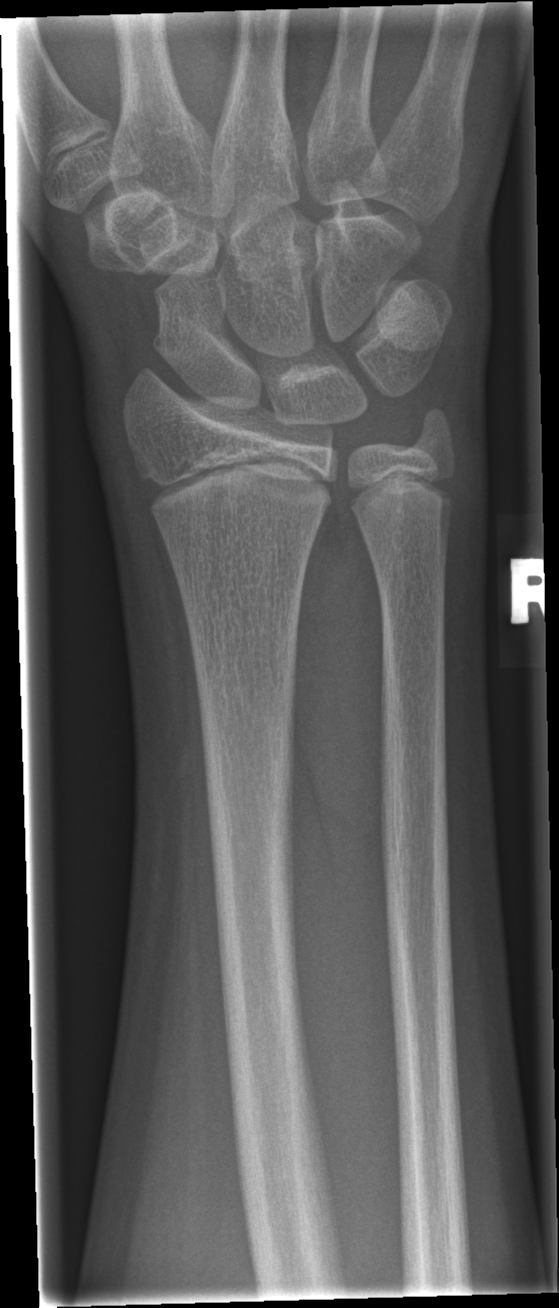
AP view · Rt pediatric wrist radiograph · male, 14.5 yo · Siemens
No fracture annotation.